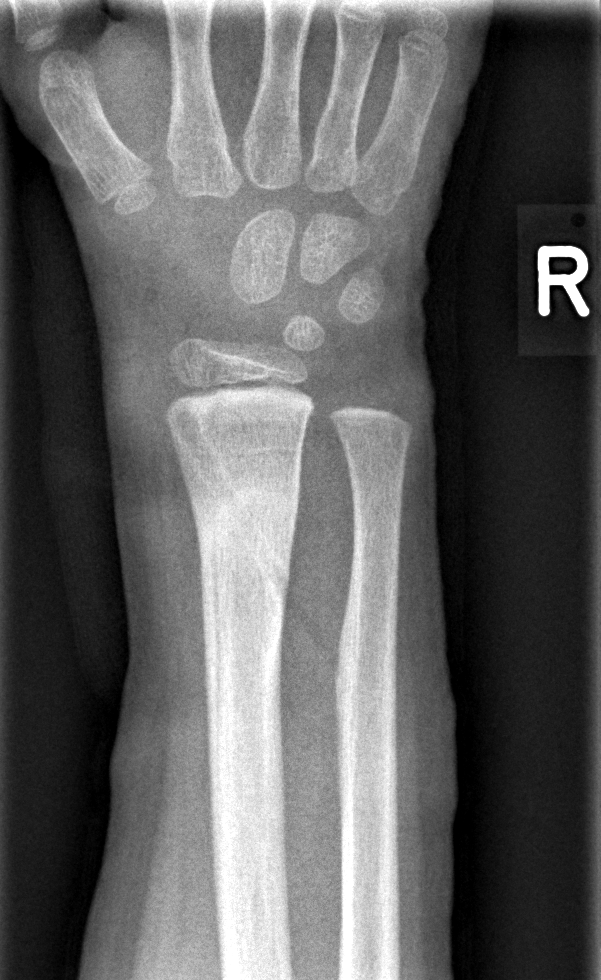 Rt wrist radiograph · AP view · follow-up study · 601 by 980 pixels —
AO/OTA classification: 23r-M/3.1. One fracture at <184,466>-<302,618>. Osseous anomaly identified at <173,404>-<293,605>.